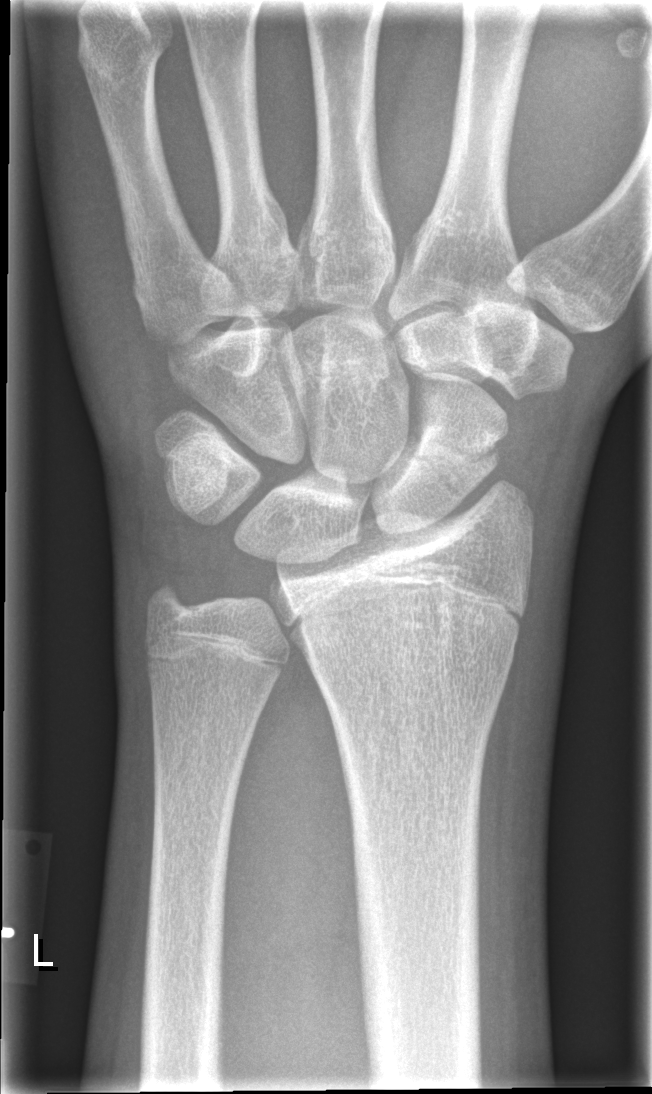 Frontal · Lt wrist XR · pediatric patient (boy, age 16.1) · image size 652x1094:
Fracture identified at 398 428 504 505.